Lateral projection, left wrist radiograph, image 69.1 mm wide, 480x1048.
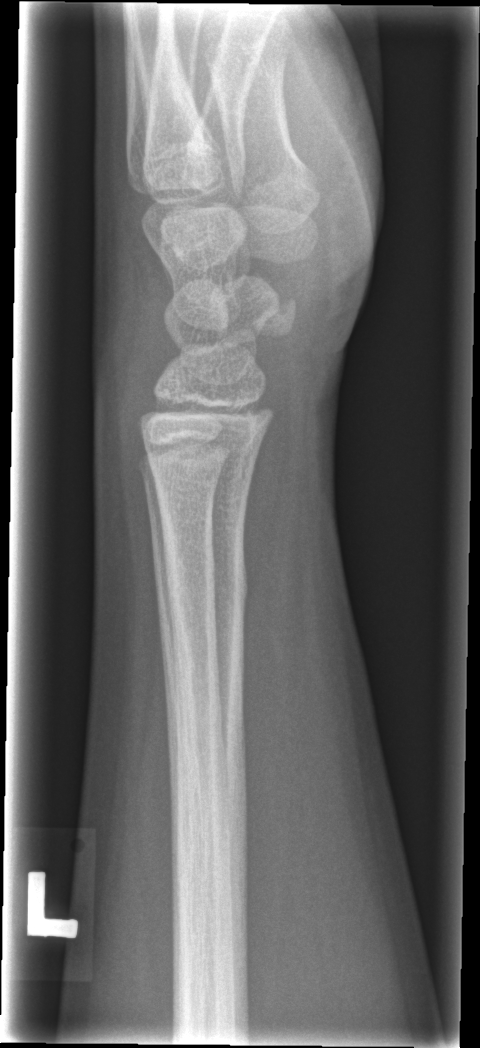 Bone fracture: 1 @ bbox(162, 547, 253, 635)
AO code: 22r-D/2.1